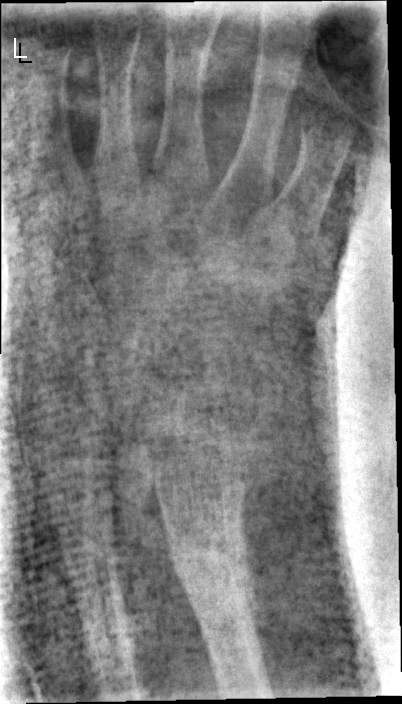
Lt wrist XR | PA view | age 5 y, female | follow-up study | 402 by 704 pixels —
Fx = <167,522>-<251,593>
AO classification = 23r-M/3.1; 23u-M/2.1